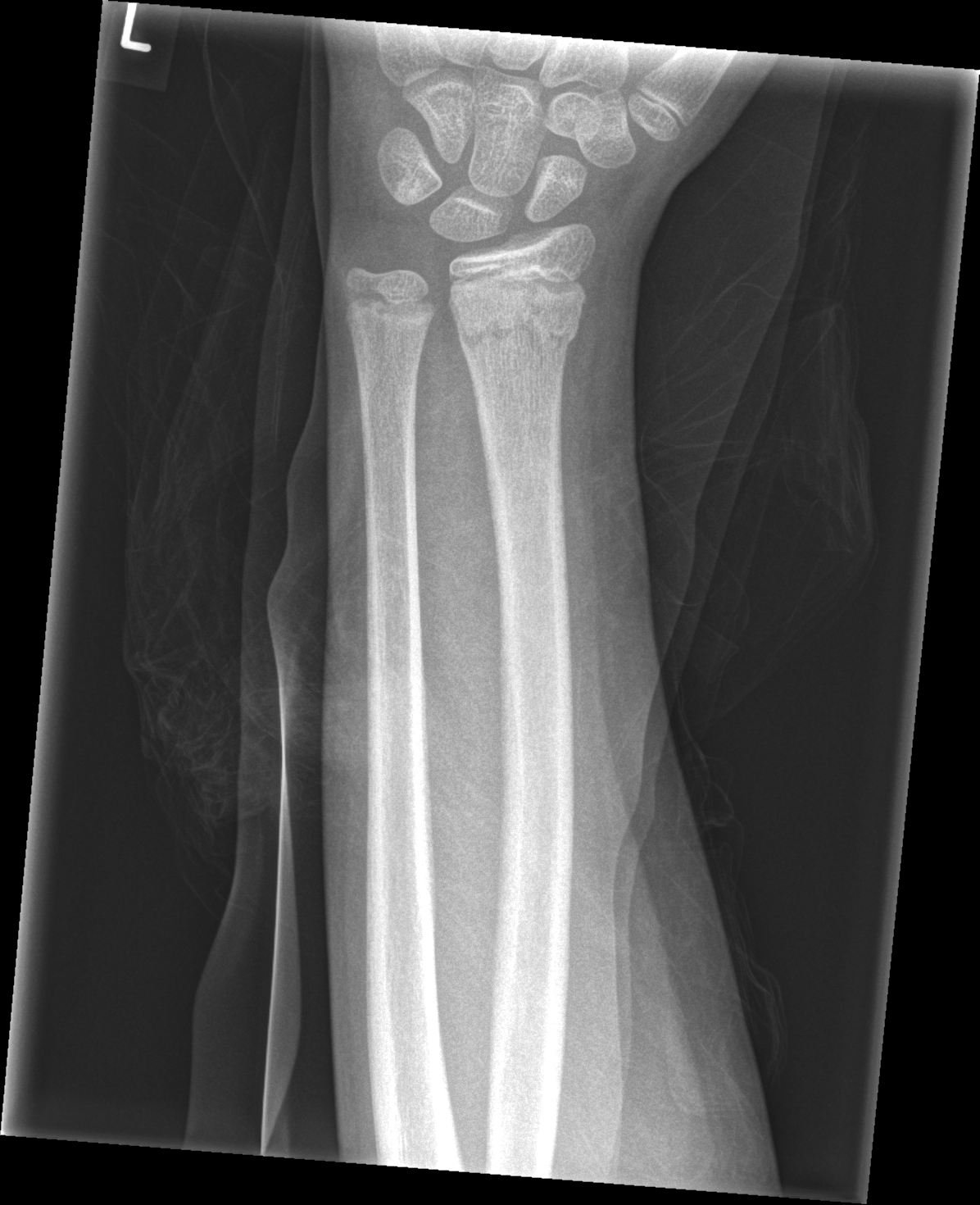

Left plain radiograph of the wrist | PA/AP view | pediatric patient (male, age 11.5).
(coordinates are [x1, y1, x2, y2] in image pixels)
Q: What is the AO/OTA classification?
A: Fracture classified AO/OTA 23r-M/3.1
Q: Fracture present?
A: Fx identified at [450, 298, 583, 371]